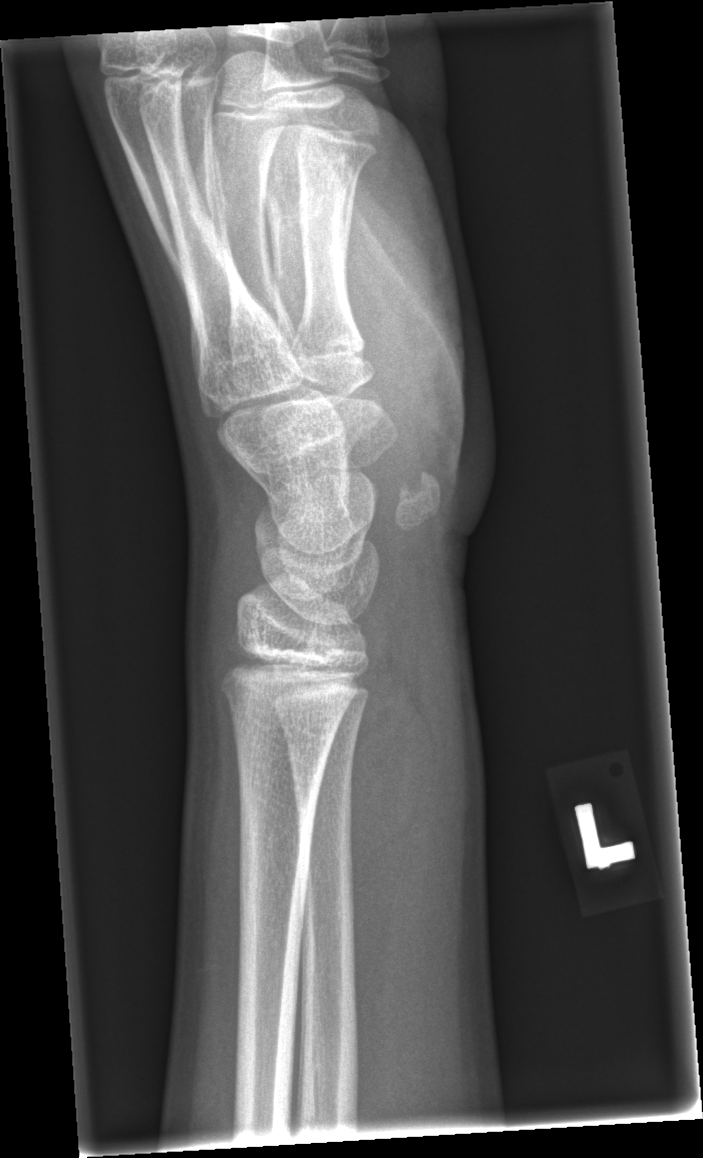 Lat projection | left wrist plain film
Pronator sign: [x1=347, y1=673, x2=426, y2=987]. AO code 23r-E/1. Fracture identified at [x1=215, y1=650, x2=367, y2=719].